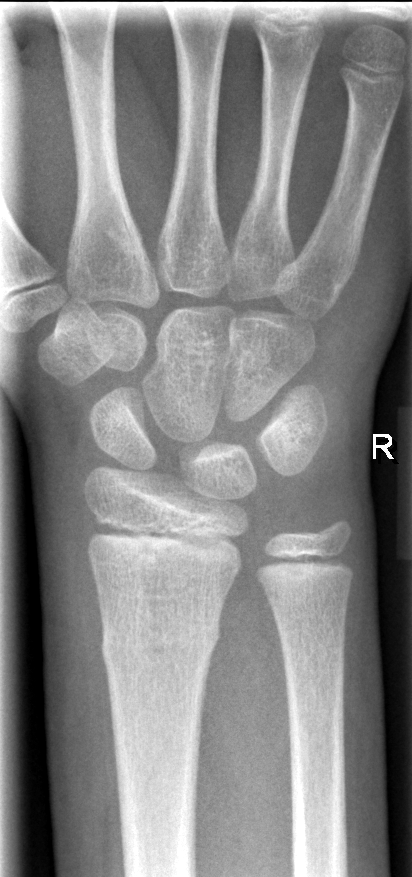

Posteroanterior | right wrist plain film —
Q: What is the AO/OTA classification?
A: AO/OTA classification: 23r-M/2.1
Q: Locate any fractures.
A: Fx — <97,605>-<226,672>